L wrist XR; lat view; 14y M; subsequent exam; image size 598x1116 — 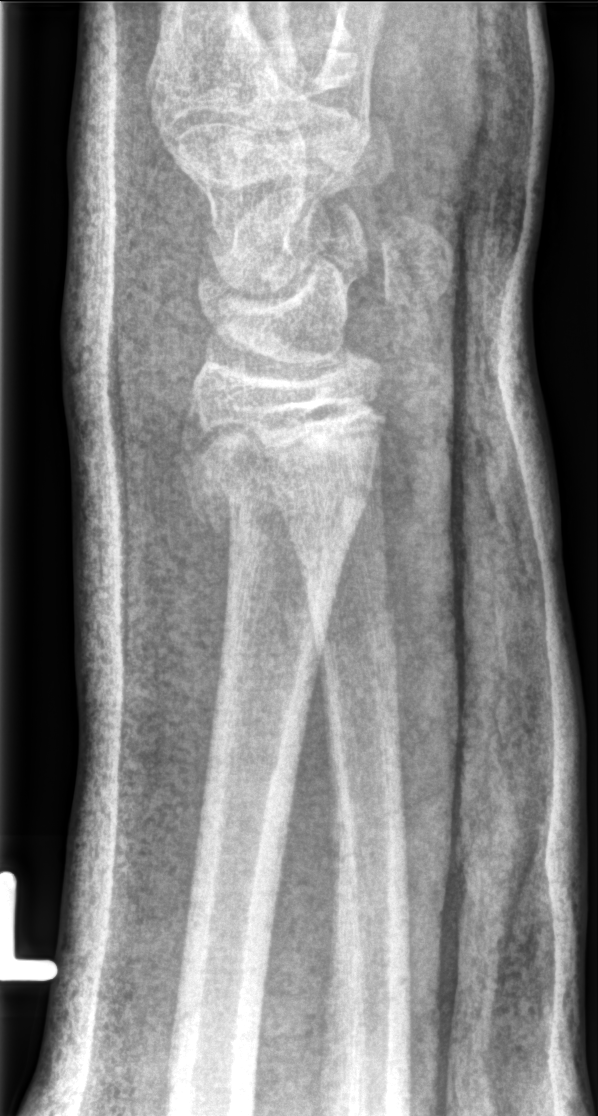
• Bone fracture — bbox(180, 430, 385, 538).